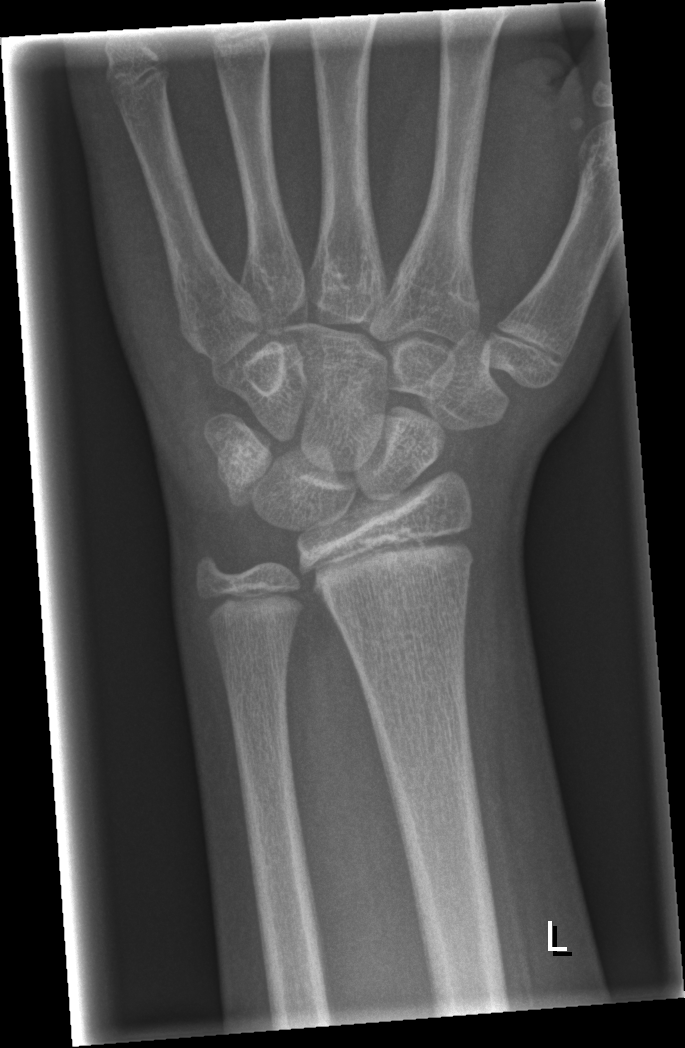
PA/AP, left pediatric wrist radiograph, age 10.1 y, girl, initial study, 685 by 1048 pixels
* No fracture annotation.